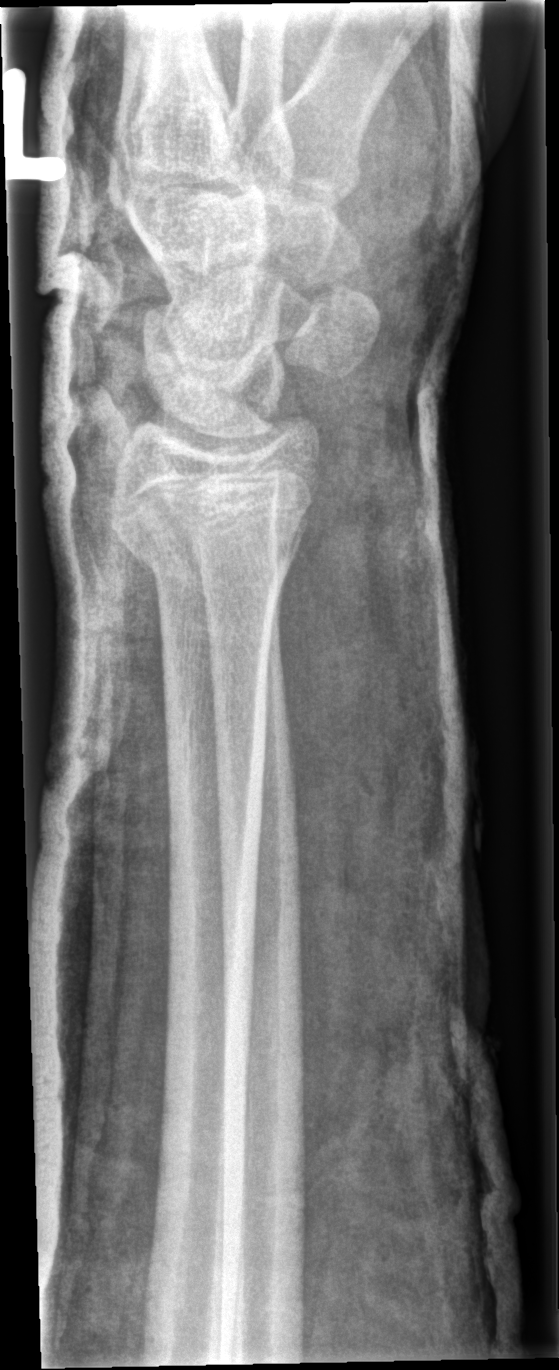

Lt wrist X-ray · lat view · 17.3-year-old male:
• Fx identified at [119, 490, 316, 602].
• AO code 23r-M/3.1.